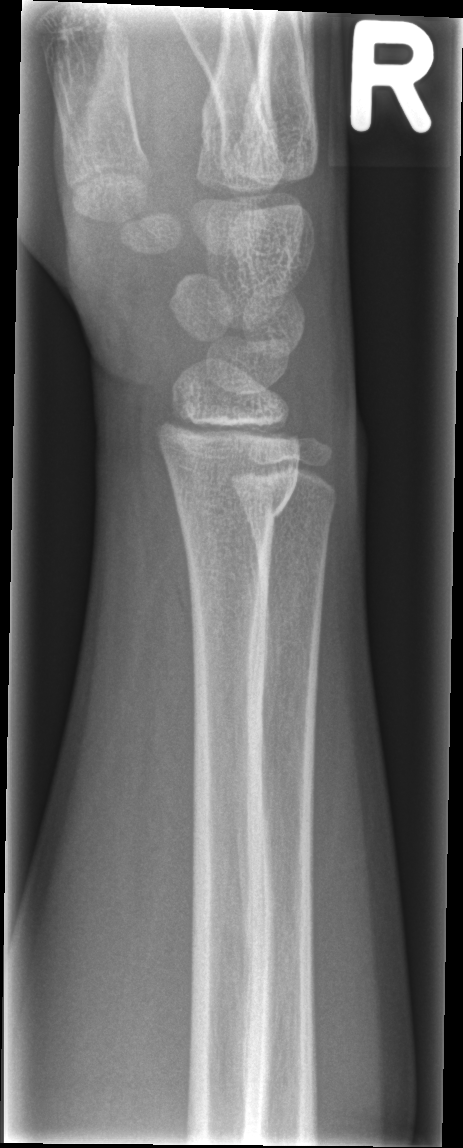
Lat projection, right wrist XR.
(coordinates are [x1, y1, x2, y2] in image pixels)
Fracture = 1 @ (167, 459, 303, 535)
AO code = 23r-M/2.1